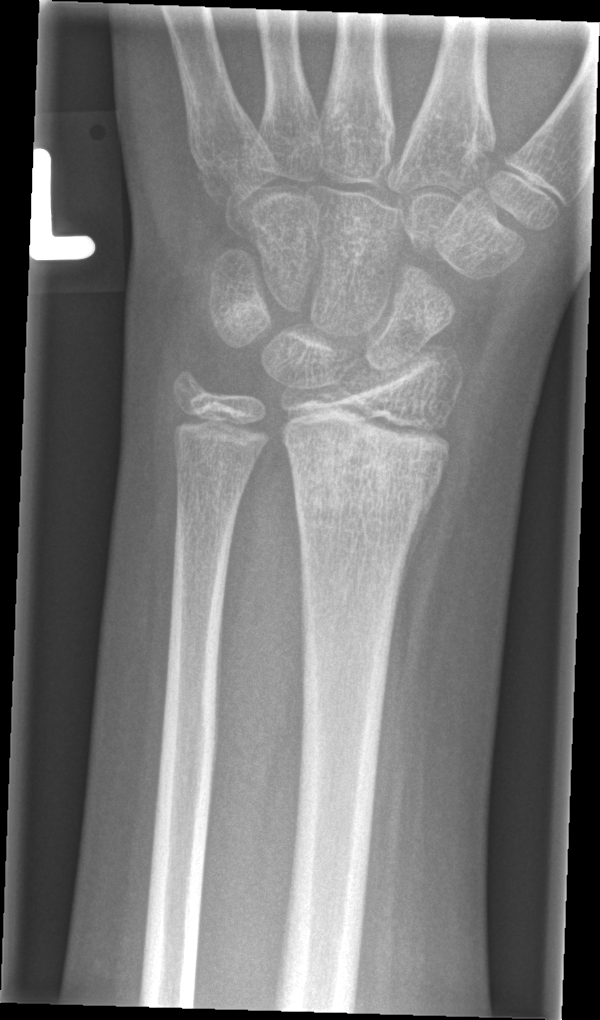 Left wrist pediatric wrist radiograph | PA | pediatric patient (boy, age 11.4) | follow-up study:
(coordinates are [x1, y1, x2, y2] in image pixels)
Fx: [x1=282, y1=426, x2=448, y2=533]
osteopenia: present
AO classification: 23r-M/3.1